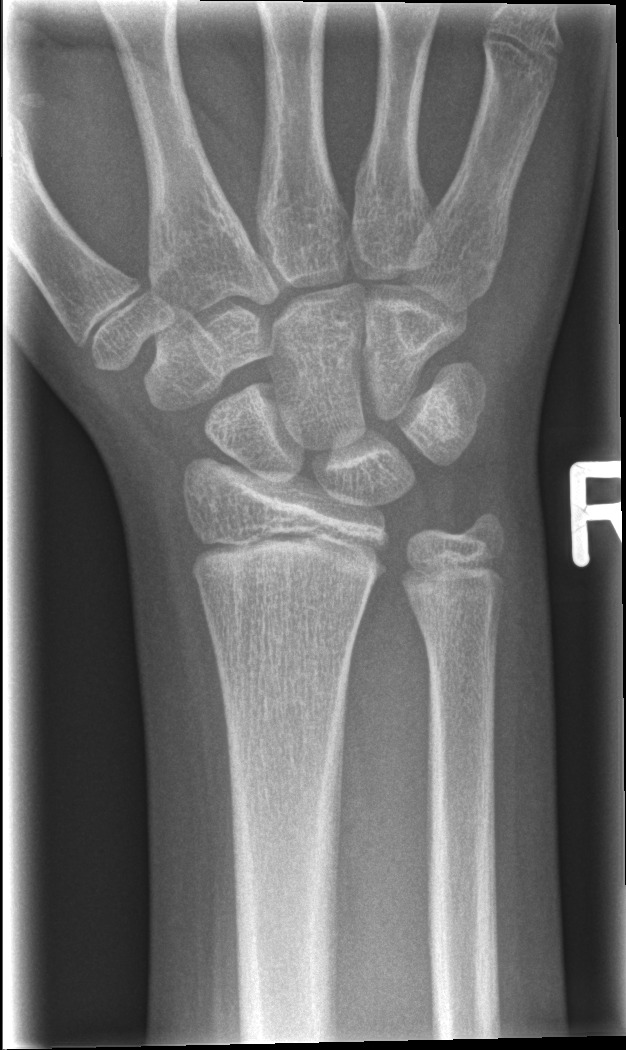

Right wrist X-ray, posteroanterior projection
{
  "fracture": "none labeled"
}